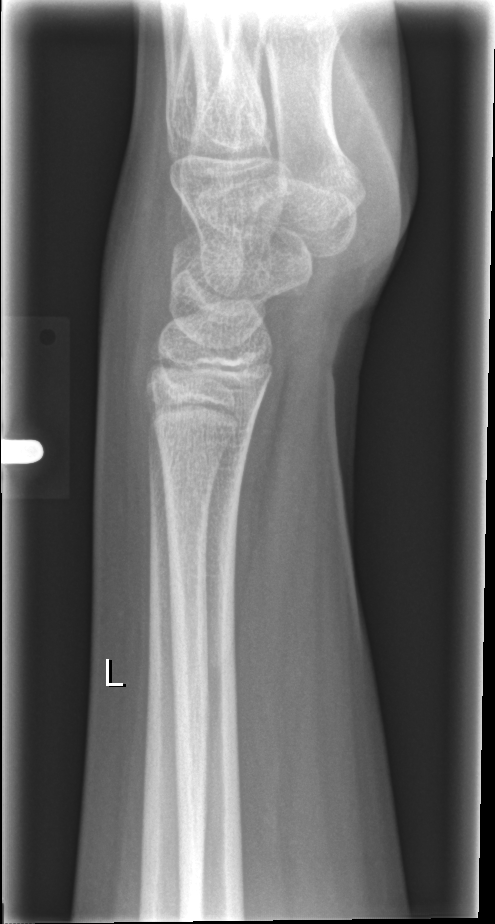
Lat; left wrist radiograph; pediatric patient (girl, age 10.8):
{"fracture": "none labeled"}